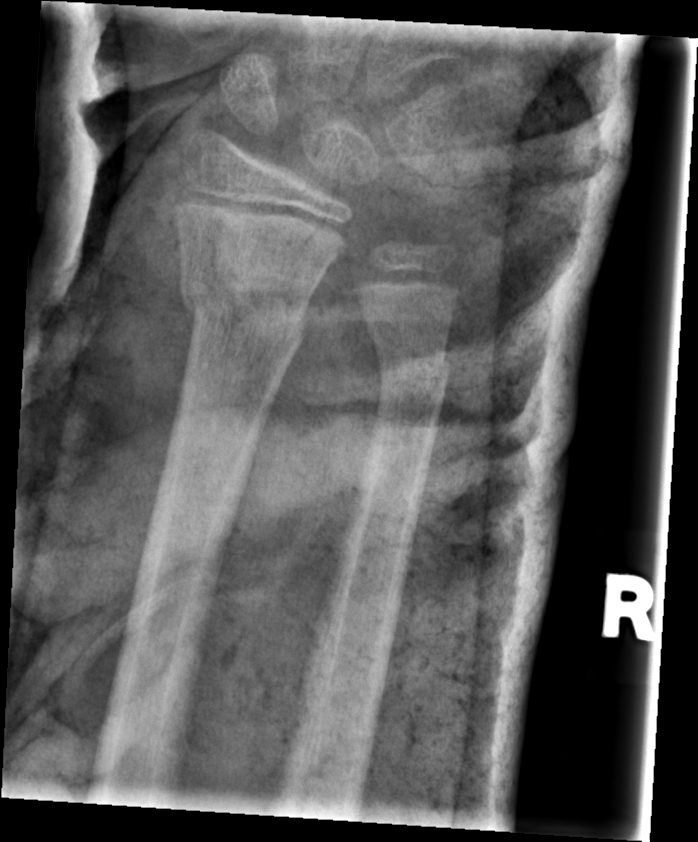

Right plain radiograph of the wrist; frontal view; age 8.8 y, male; cast in situ —
FINDINGS: (bounding boxes in image-pixel xyxy) Fractures — bbox(176, 270, 315, 350) bbox(367, 340, 452, 394). AO/OTA classification: 23-M/3.1.